Left plain radiograph of the wrist | lat view | male, 7.8 yo.
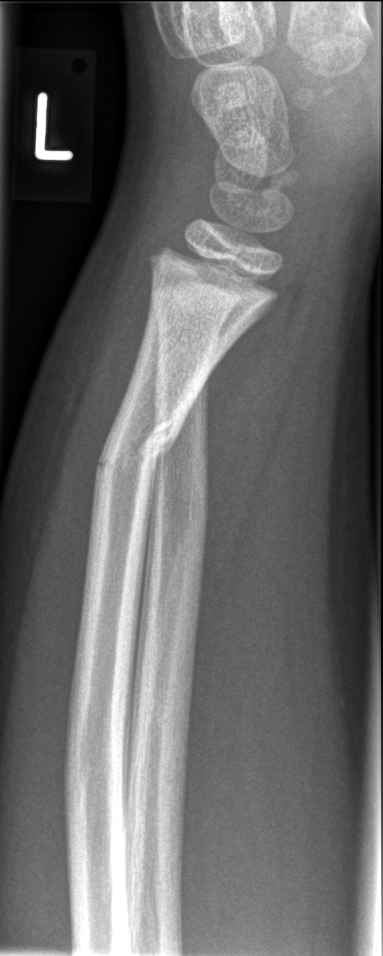
(bounding boxes in image-pixel xyxy)
AO classification: 23r-M/3.1; 23u-M/2.1
Fx: 2 @ <89,426>-<179,488>; <142,313>-<225,369>